Lateral; L wrist plain film; 11.1y F:

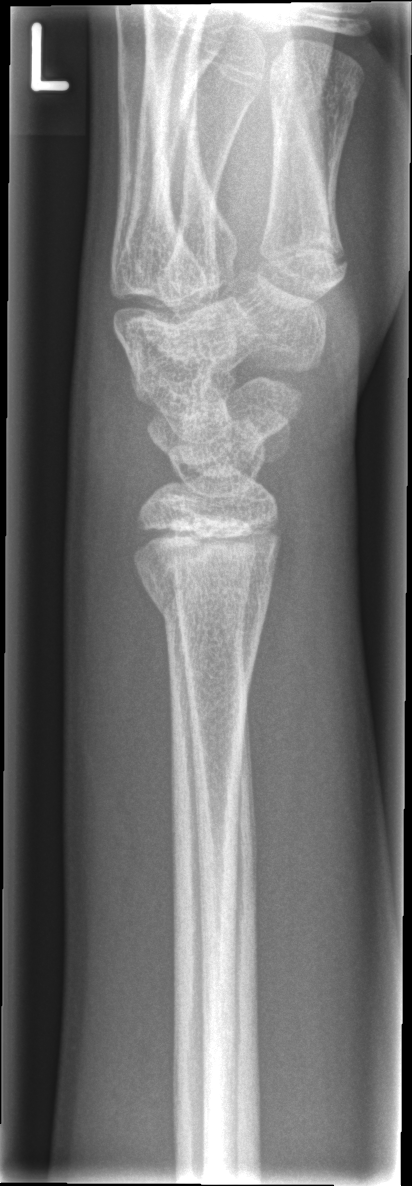
Coordinates are [x1, y1, x2, y2] in image pixels. One Fx at bbox(132, 563, 280, 646).